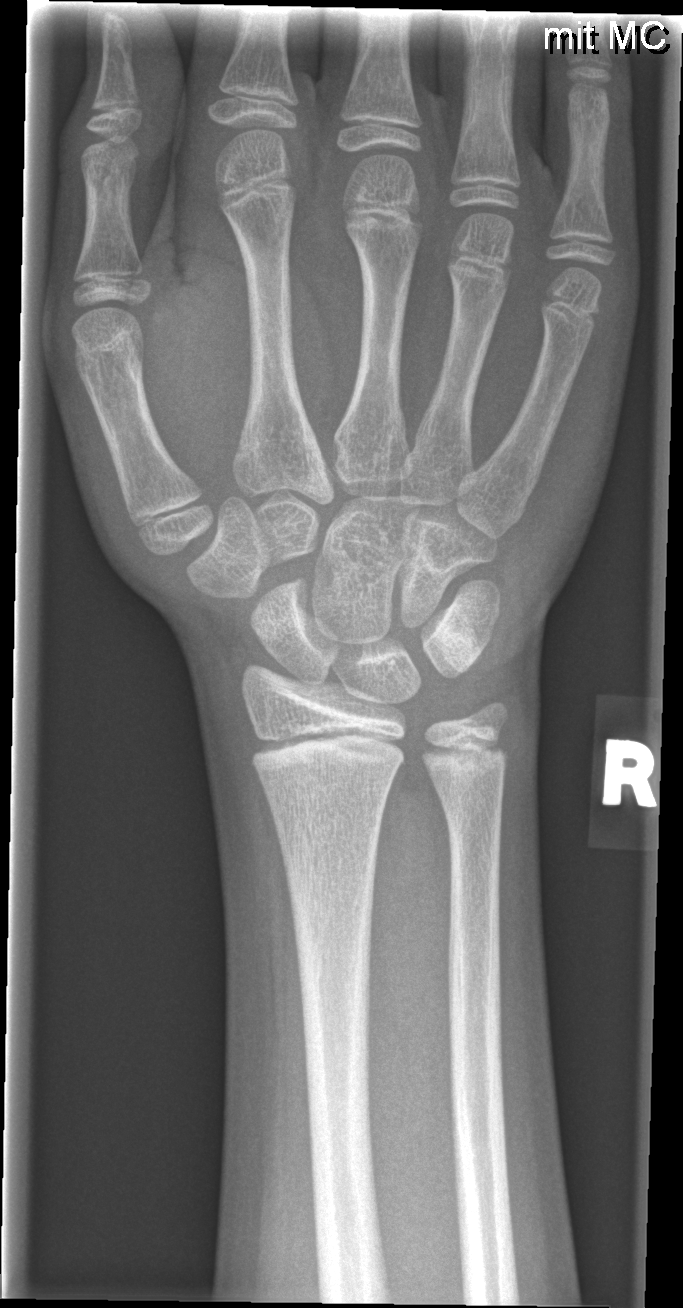
Frontal projection; right wrist plain film; 10.7-year-old boy; acquired on Siemens —
No fracture bounding box.